Left wrist X-ray · lat projection · 7-year-old female · follow-up study · cast in situ · 410x722 — 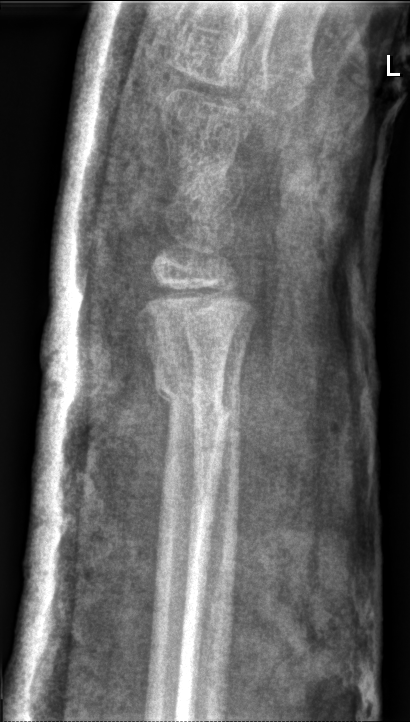
Bone fracture: 2 @ 151,368,236,430
  182,324,249,383
AO/OTA: 23r-M/3.1; 23u-M/2.1